Frontal view | Rt wrist XR | image size 630x1186
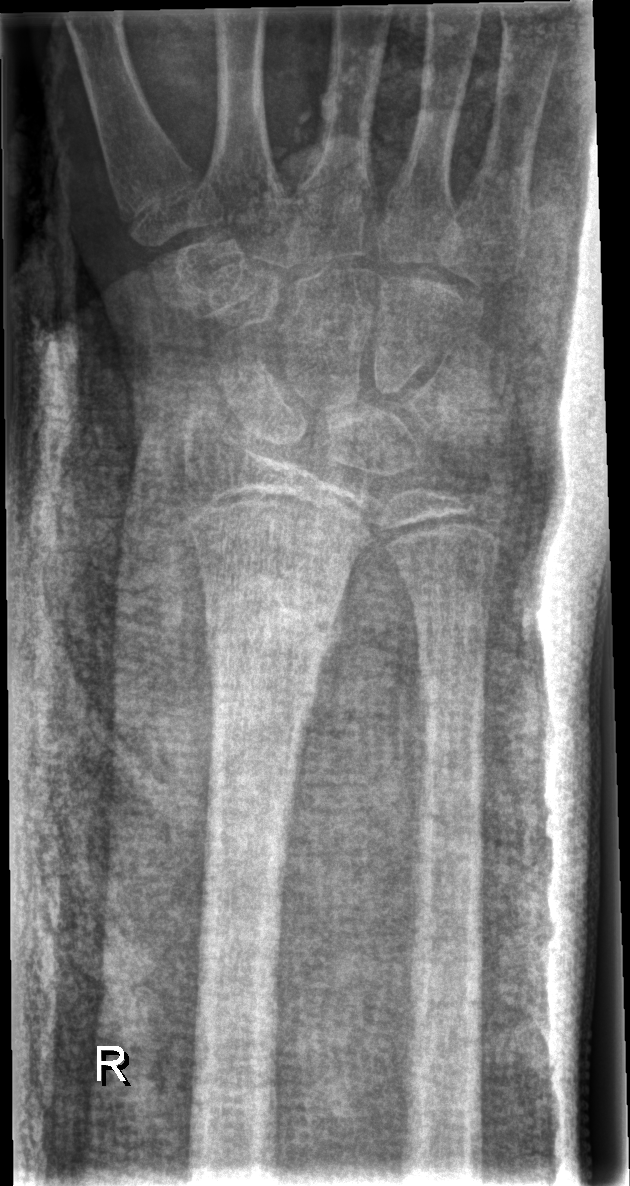
* Boxes as x1,y1,x2,y2 (top-left / bottom-right, pixel units).
* AO/OTA classification: 23r-M/3.1.
* Fracture — (left=198, top=570, right=343, bottom=689).